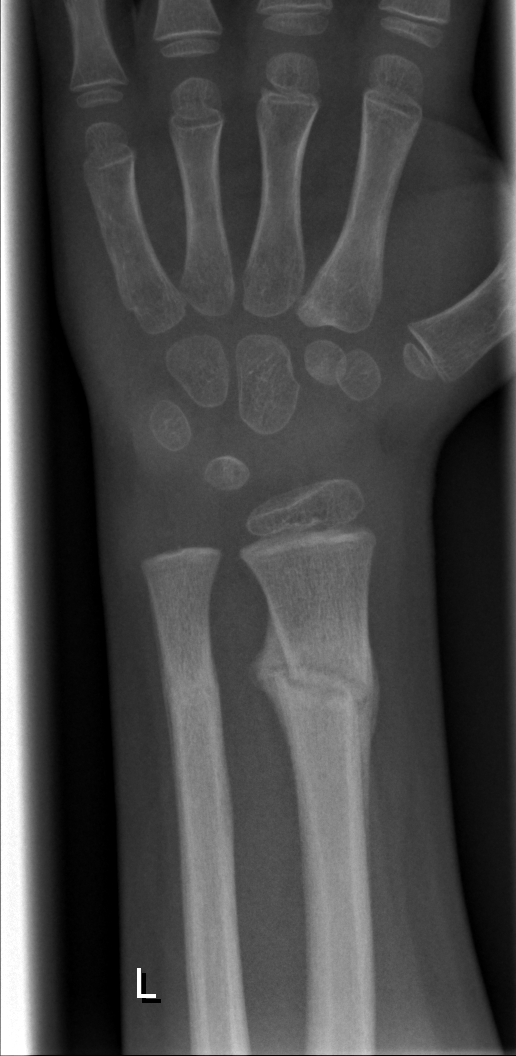
Lt wrist plain film, AP view, age 5 y, boy.
Findings: Decreased bone density (osteopenia). Bone fracture identified at 270 620 376 722
  159 651 224 714. Periosteal reaction identified at 246 598 295 769
  354 628 383 909.